Posteroanterior view; Lt wrist plain film; pediatric patient (male, age 14.1) — 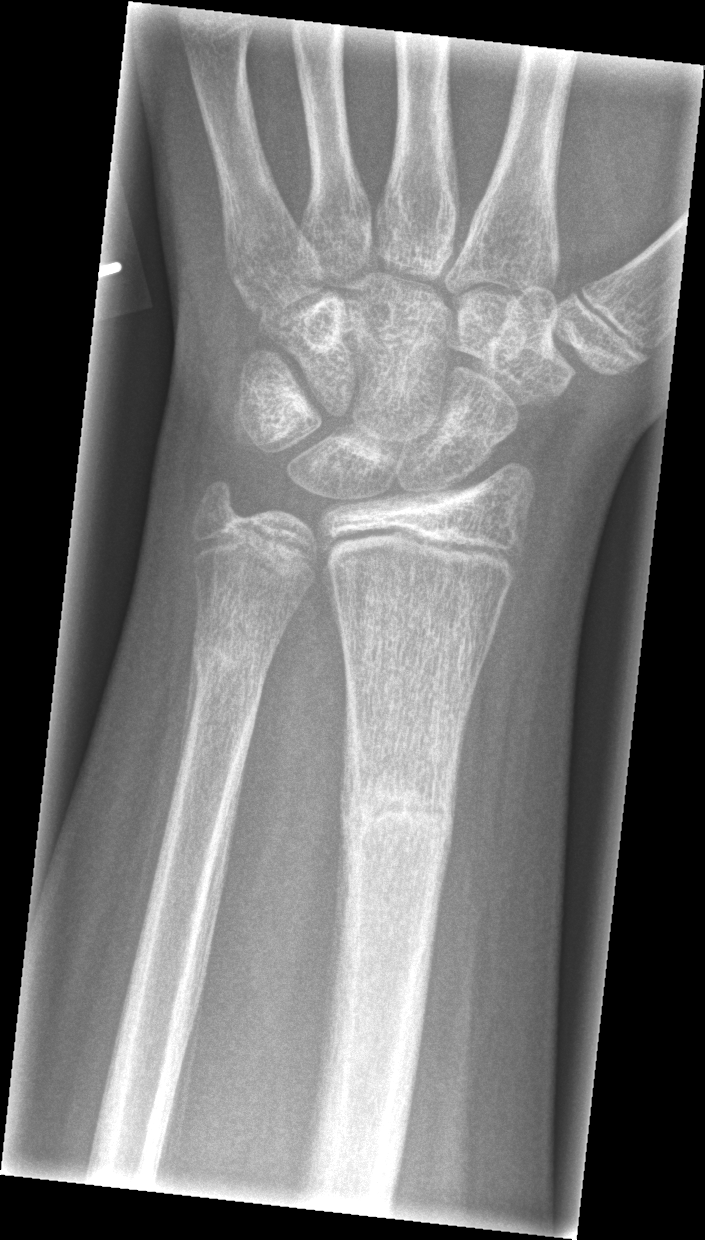
Fx = 2 @ (left=340, top=759, right=455, bottom=860) (left=186, top=625, right=271, bottom=698)
Periosteal reaction = (left=167, top=652, right=200, bottom=816)
AO classification = 23-M/2.1
Osteopenia = present